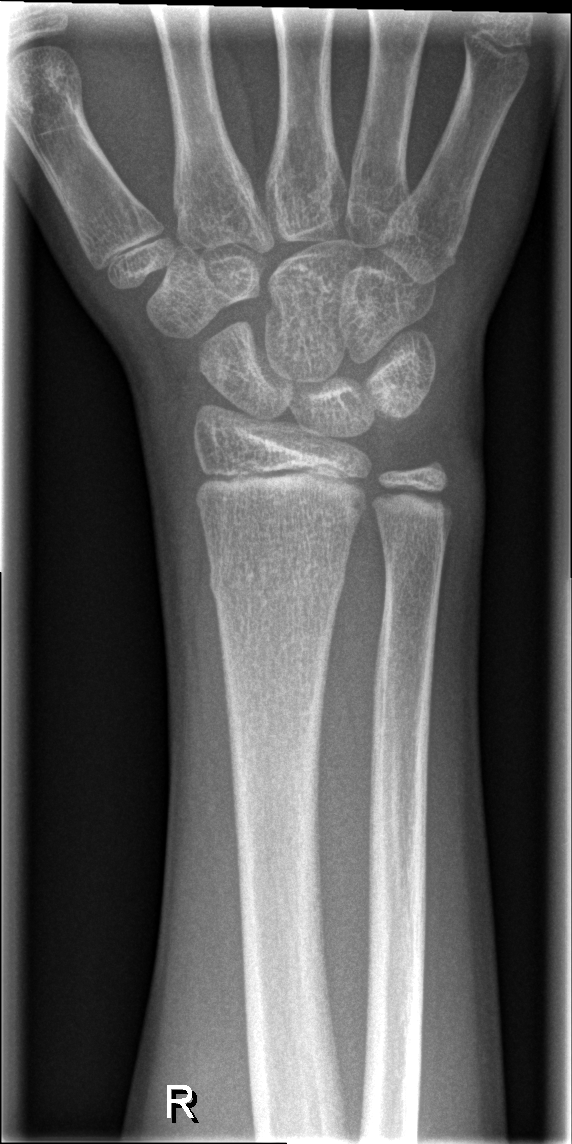 Right plain radiograph of the wrist · frontal:
- Bone fracture: [202, 549, 350, 611].
- AO code 23r-M/2.1.